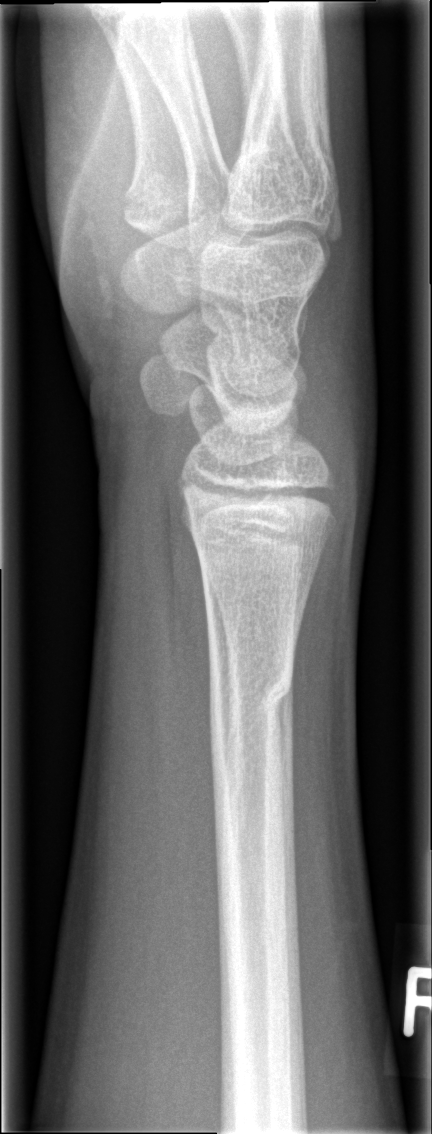
Right plain radiograph of the wrist · lat · index exam · image size 432x1134 —
AO/OTA classification: 23r-M/2.1.
Bone fracture identified at [x1=206, y1=658, x2=298, y2=722].